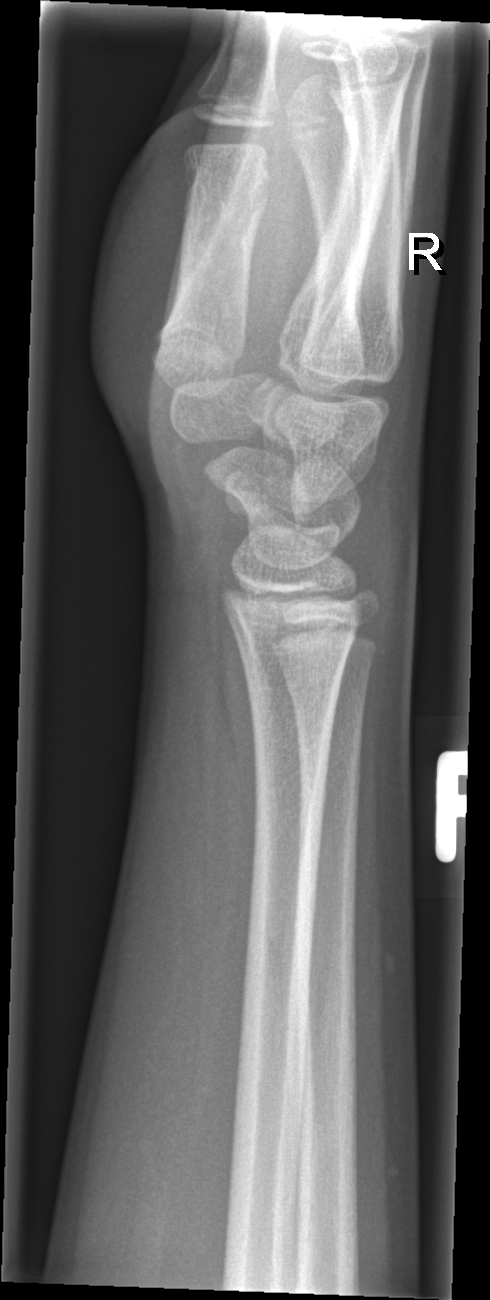 Lateral projection · R wrist XR · detector: Siemens · image 70.6 mm wide
Fx: none labeled